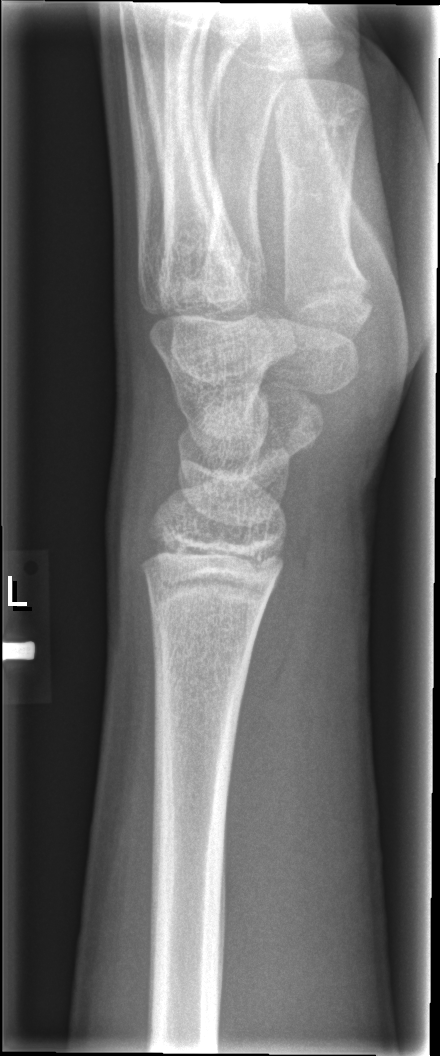

Lateral view · left wrist radiograph · image size 440x1056.
* Fracture: none labeled.